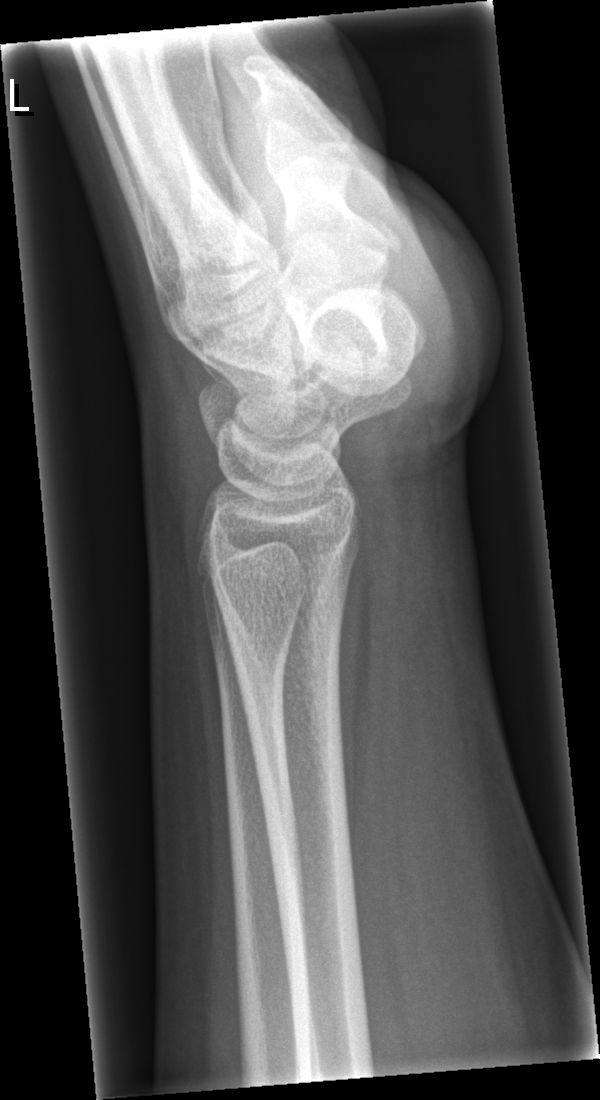
Lateral view | left wrist plain film | age 17.2 y, girl | presentation radiograph | image width 86.4 mm.
No fracture labeled.